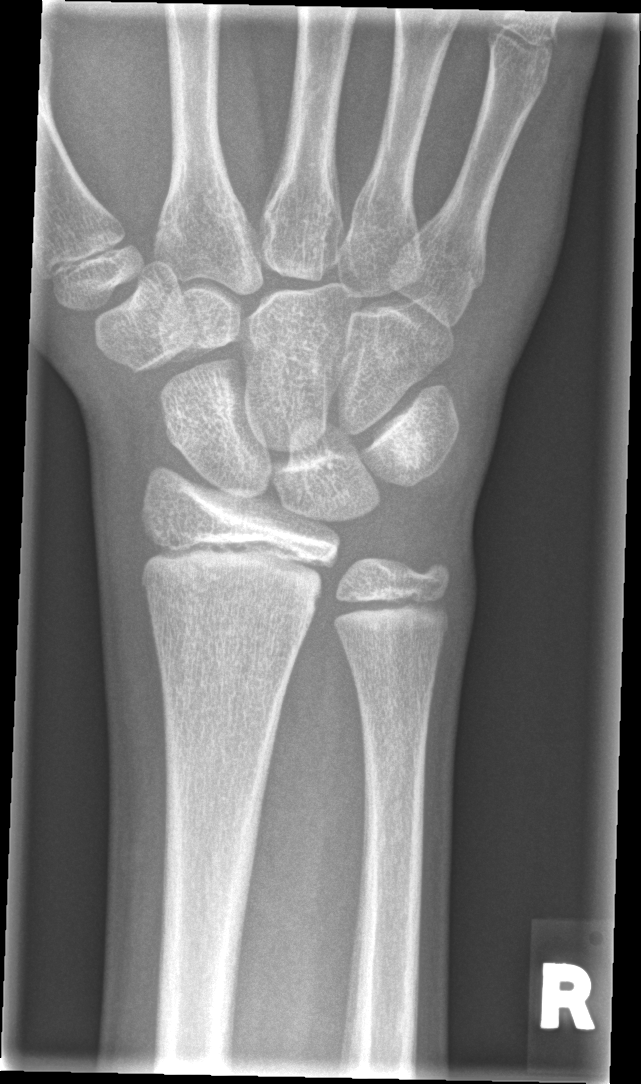
AP view | Rt wrist X-ray | pediatric patient (boy, age 13.6) | 92.3 mm image width
fracture: none labeled